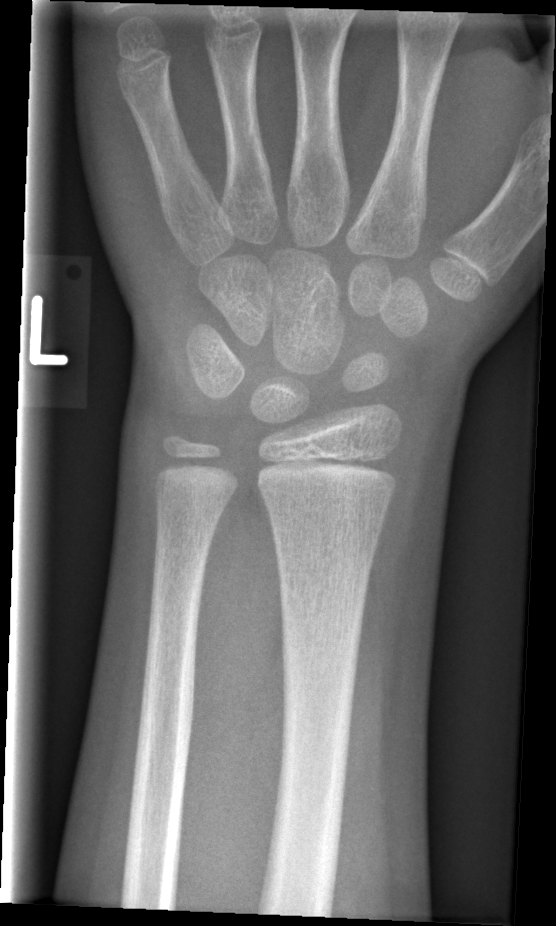 PA view · left wrist plain film · pediatric patient (girl, age 7.4) · initial study · Siemens · image width 80.1 mm.
No fracture annotation.